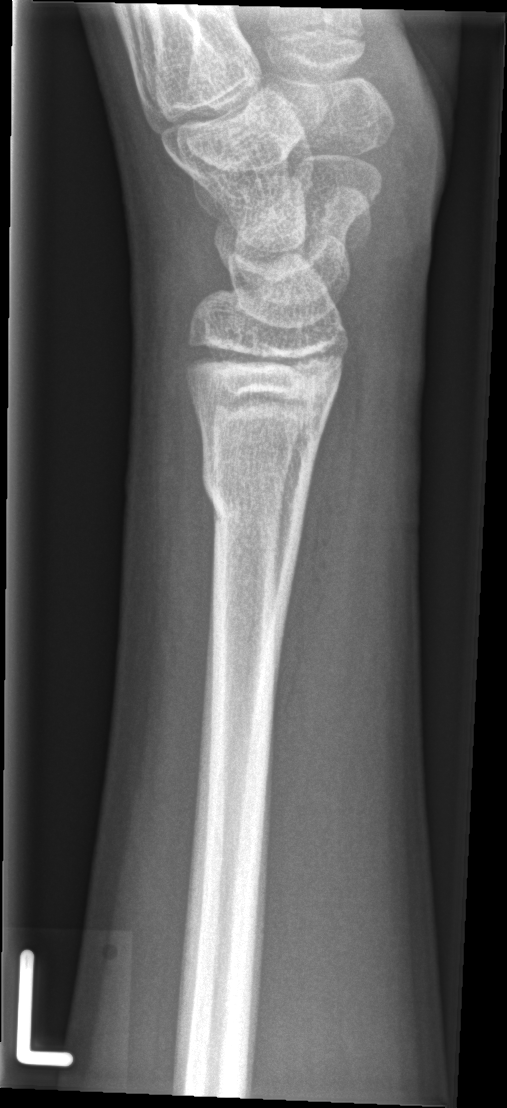

Lat, left wrist X-ray, age 13.9 y, male, initial study, Siemens
FINDINGS — Fx identified at [198, 464, 314, 546]. Fracture classified AO/OTA 23r-M/2.1.